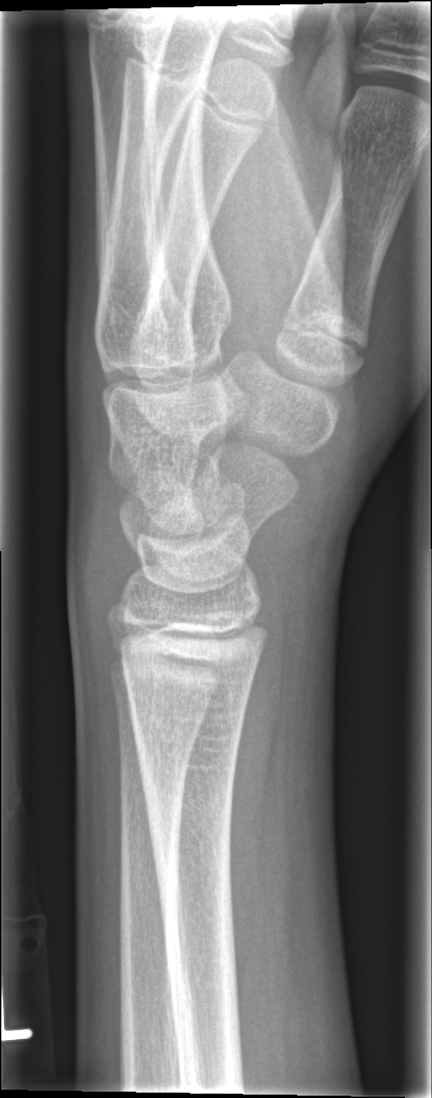

Lt wrist plain film, lateral projection, 14.3y M, acquired on Siemens:
# coordinates are [x1, y1, x2, y2] in image pixels
fracture: 1 @ 134 747 239 878